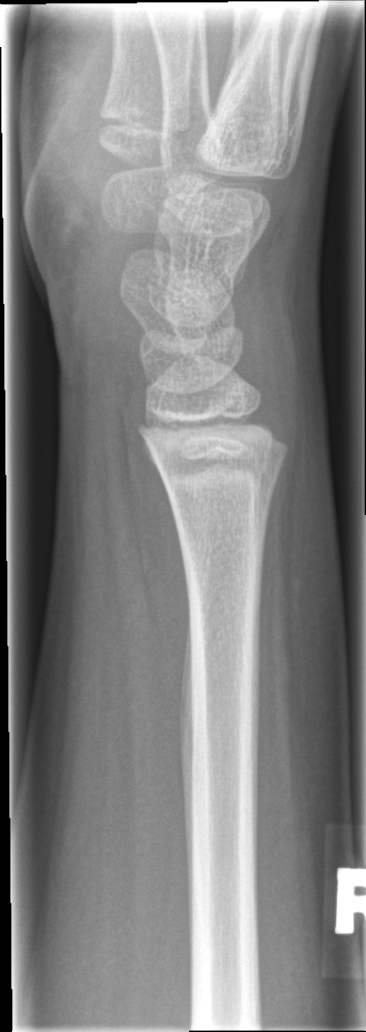
Right wrist radiograph; lat projection; 9.8-year-old boy; 52.7 mm image width
- No Fx annotated.